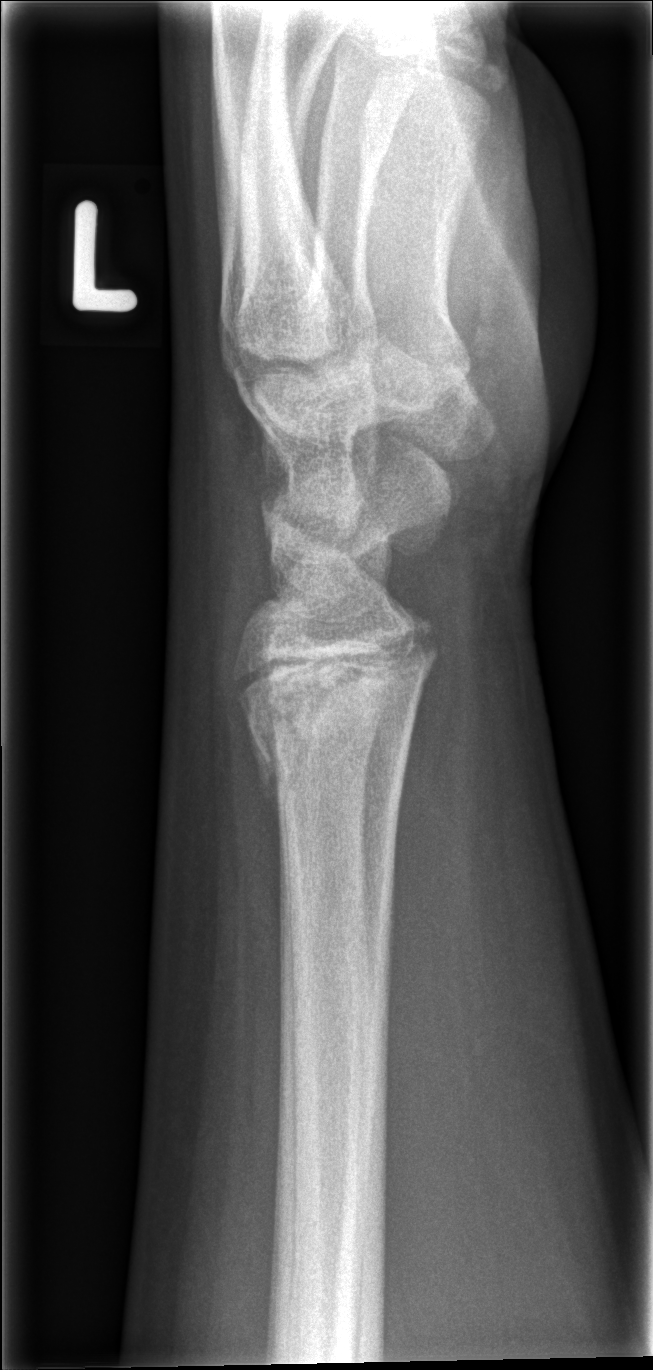 Lat view · L wrist XR · pediatric patient (boy, age 14) · 653 x 1370 px:
FINDINGS: Reduced bone mineral density. AO/OTA classification: 23r-M/3.1; 23u-E/7. Fracture — (left=239, top=634, right=439, bottom=784).